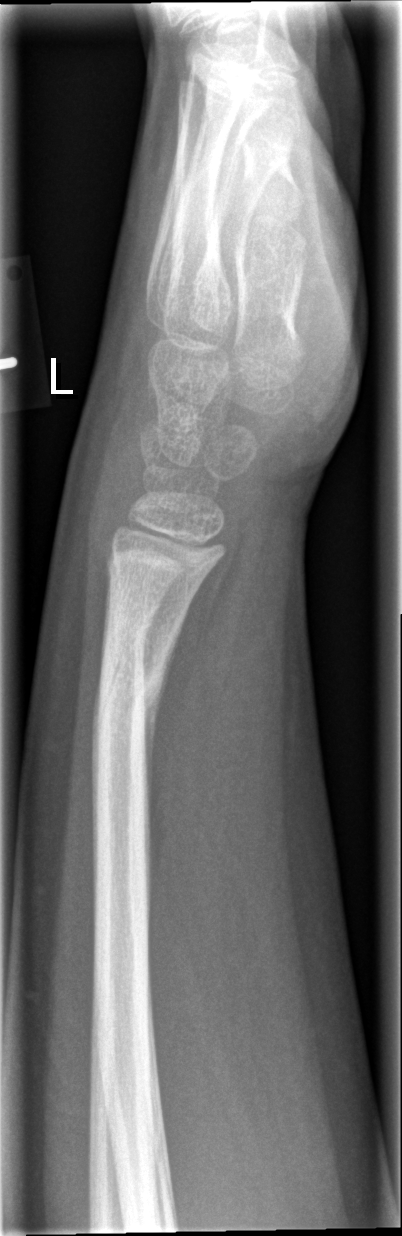
Left pediatric wrist radiograph, lateral view, 6.7-year-old girl
# coordinates are [x1, y1, x2, y2] in image pixels
fracture: 1 @ [90, 650, 172, 758]
osteopenia: present
ao: 23-M/2.1
periostealreaction: [139, 653, 170, 822]